Right wrist pediatric wrist radiograph, lat, female, 12.1 yo —

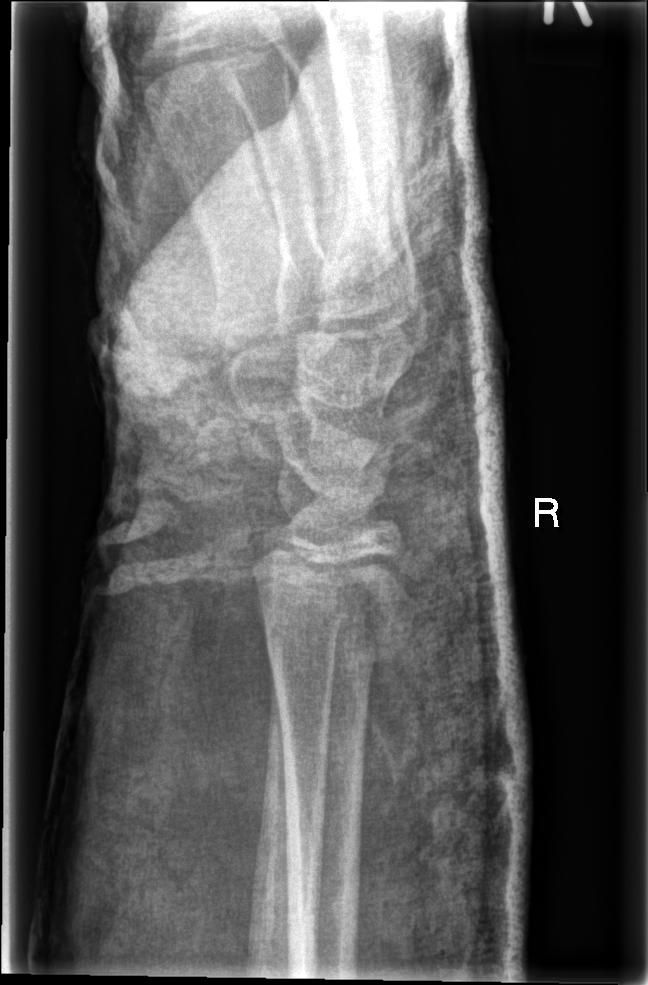 * Boxes as x1,y1,x2,y2 (top-left / bottom-right, pixel units).
* One Fx at (left=250, top=544, right=409, bottom=666).
* AO code 23r-M/3.1; 23u-E/7.